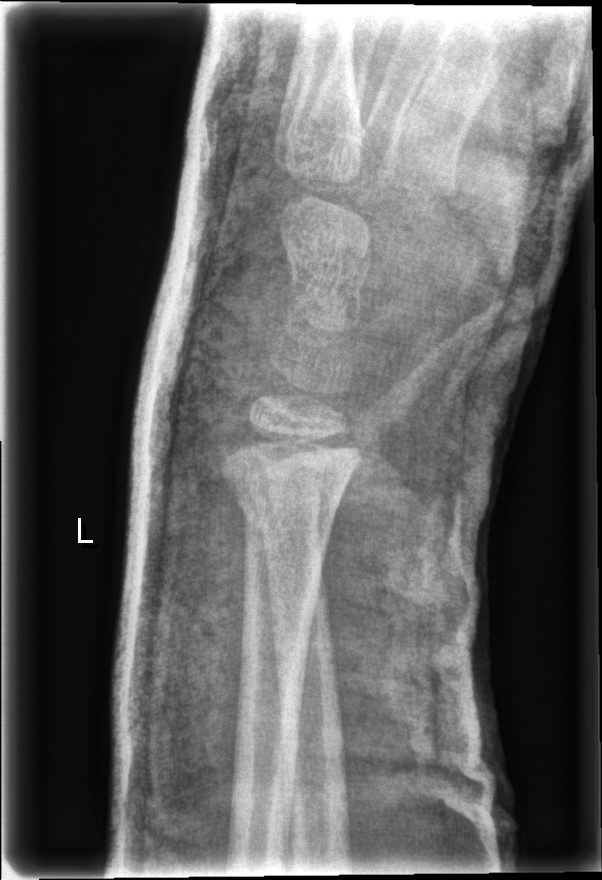

Left wrist radiograph | lateral view | cast in situ | 602 by 880 pixels.
Bone fracture = 216 458 353 540
AO classification = 23r-E/2.1